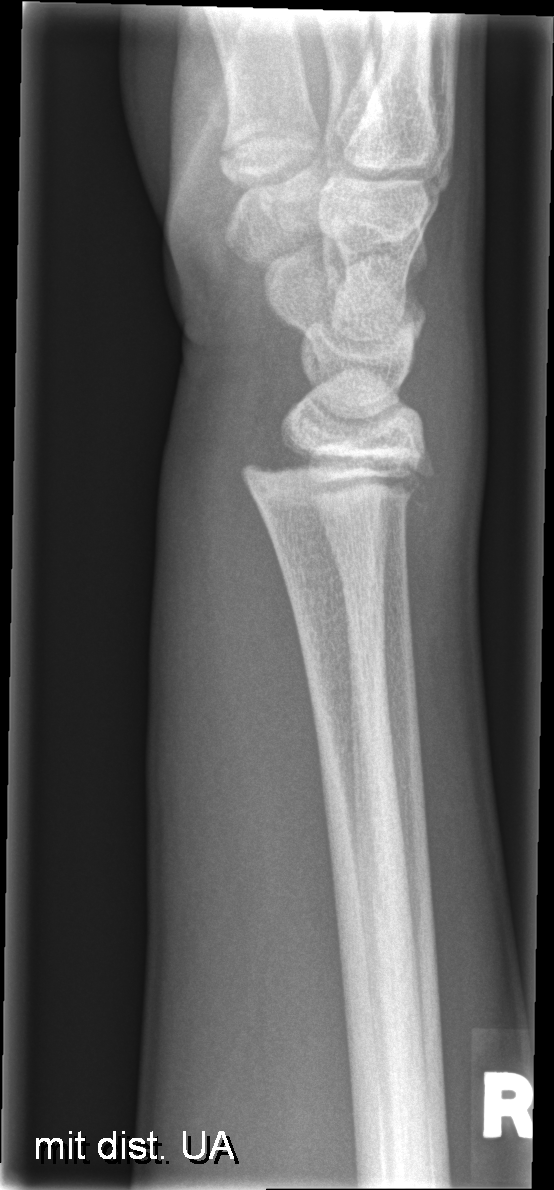
R pediatric wrist radiograph | lat projection | male, 13.8 yo | image 79.8 mm wide
Soft tissue abnormality identified at (left=148, top=379, right=333, bottom=1124). Fracture classified AO/OTA 23r-E/2.1; 23u-E/7. Fracture — (left=237, top=436, right=437, bottom=519).